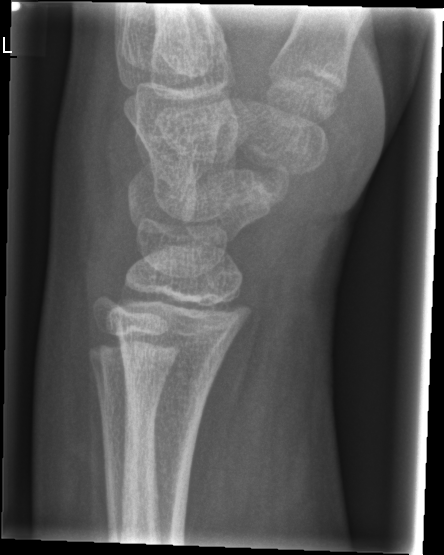
L wrist XR | lat projection | 10.5-year-old male | initial study | 63.9 mm image width:
FINDINGS: Fx: none.